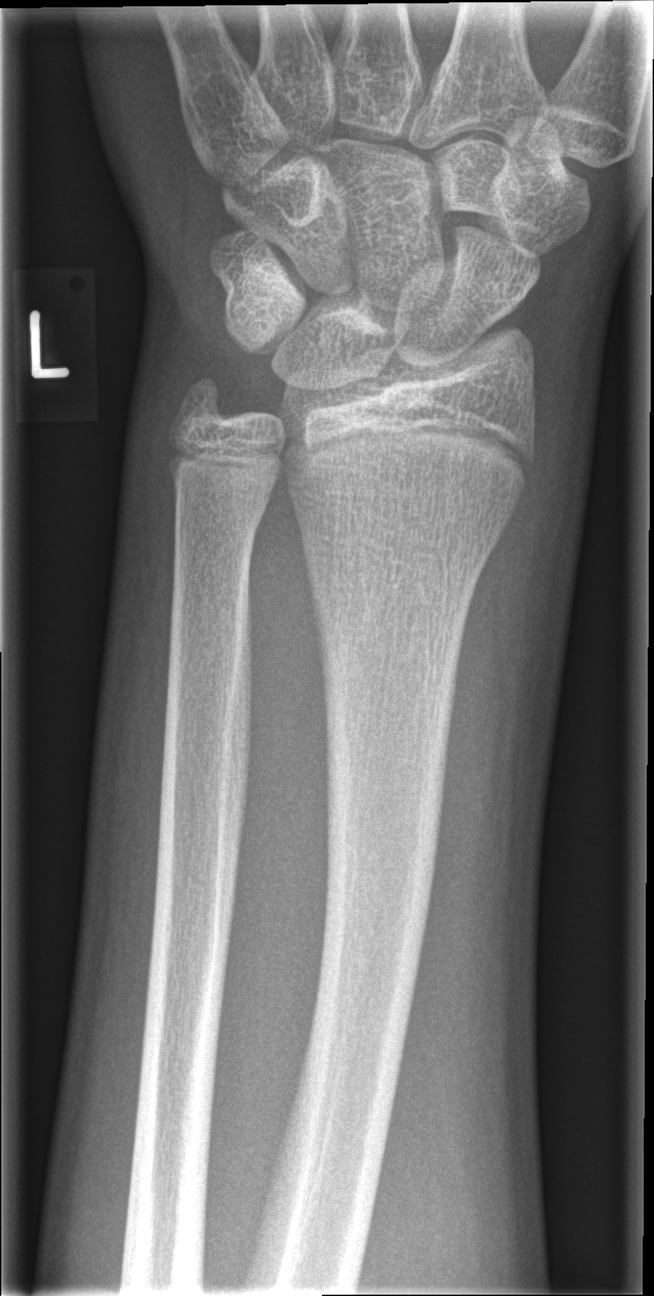
PA/AP view, left wrist X-ray, initial study
No fracture labeled.